PA projection; right pediatric wrist radiograph; 14.1y M; 651x1068 — 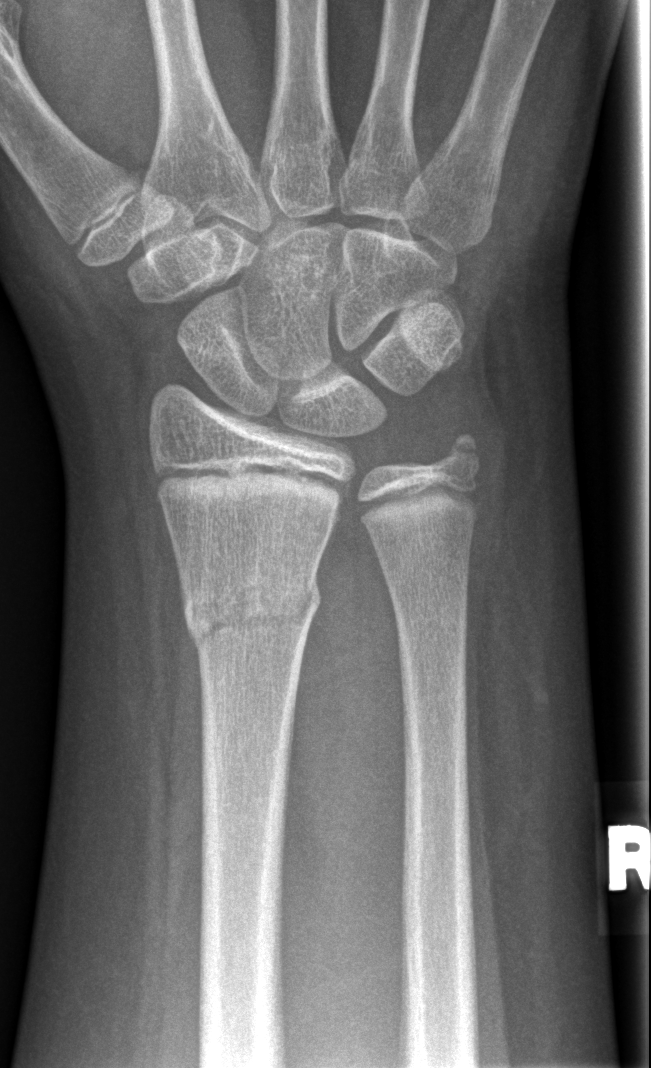 Fx = 178 557 324 656; 427 422 491 484